Lt wrist XR | lateral | initial study:

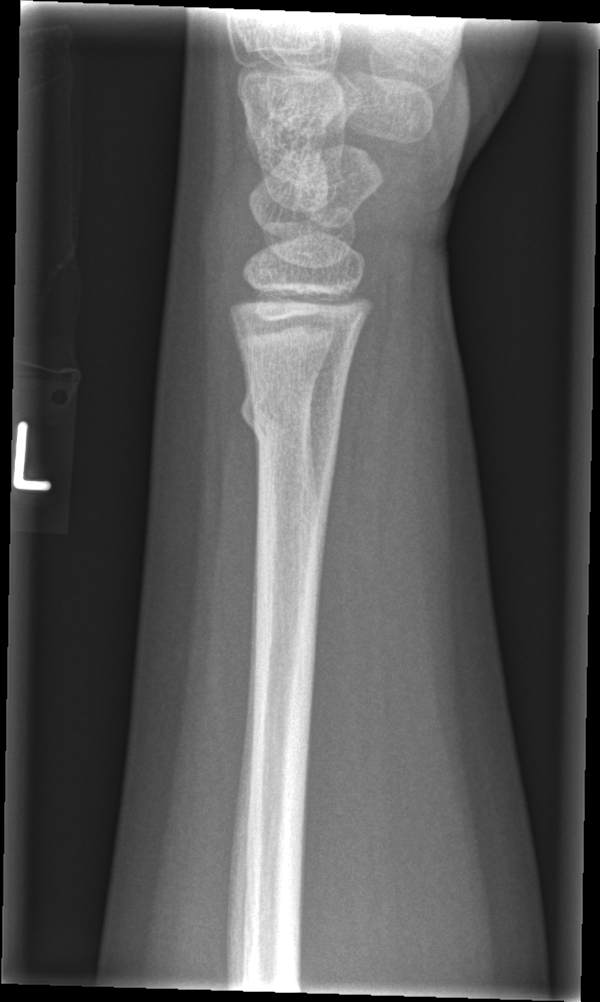
Fracture identified at (left=237, top=375, right=344, bottom=459). AO/OTA classification: 23r-M/2.1.